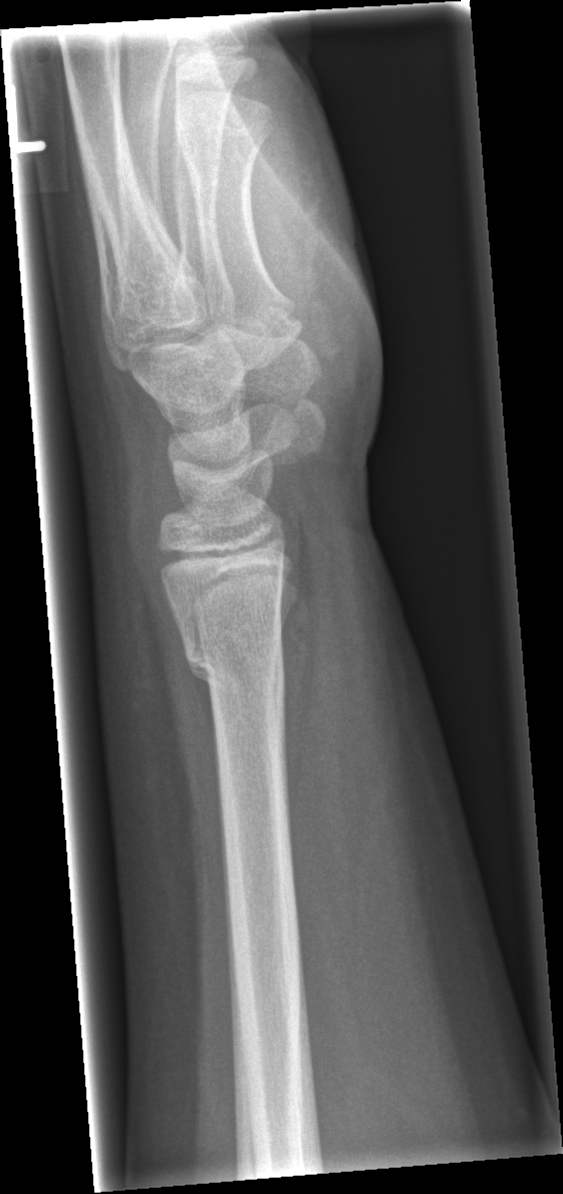 Lt wrist XR, lateral projection, female, 11 yo, index exam, Siemens —
(coordinates are [x1, y1, x2, y2] in image pixels)
Fx = (180, 639, 288, 712)